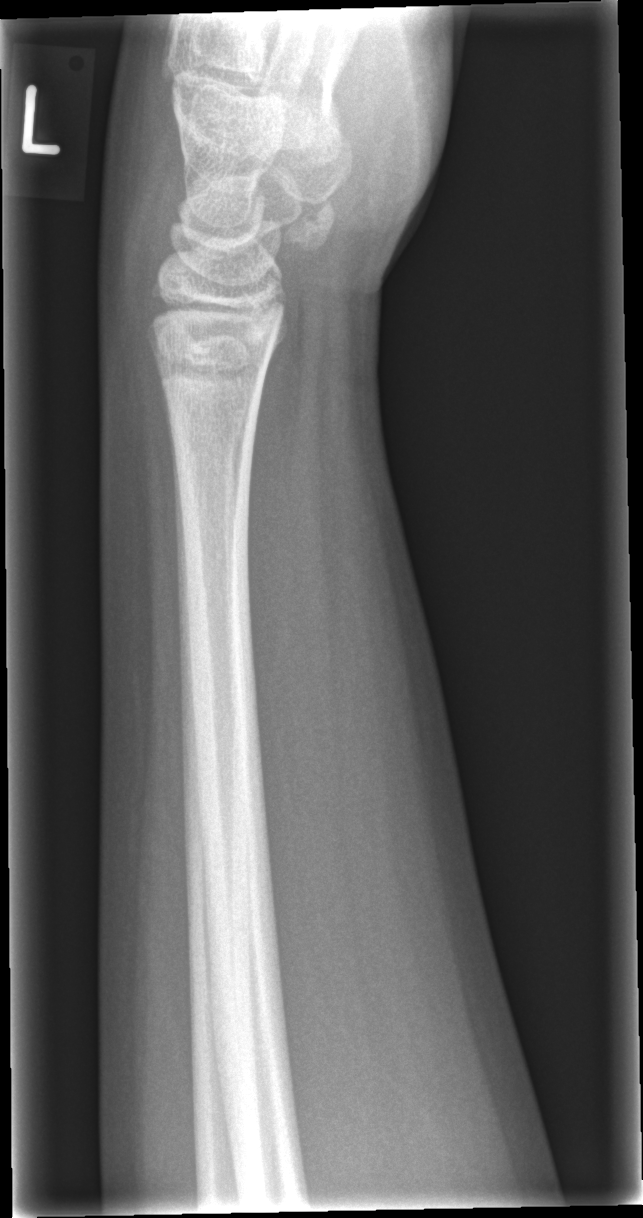

L plain radiograph of the wrist, lateral view —
FINDINGS — Fracture: none labeled.